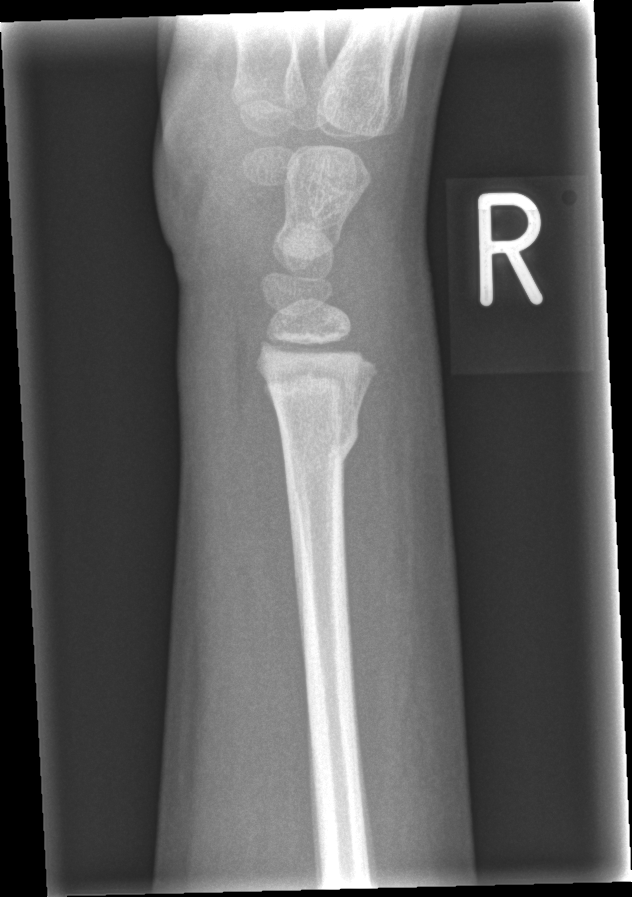
Lat projection; R wrist X-ray; pediatric patient (male, age 6.8); initial study; detector: Siemens; 632x897
* Coordinates are [x1, y1, x2, y2] in image pixels.
* Fracture — [275, 410, 364, 470].
* Fracture classified AO/OTA 23r-M/2.1.